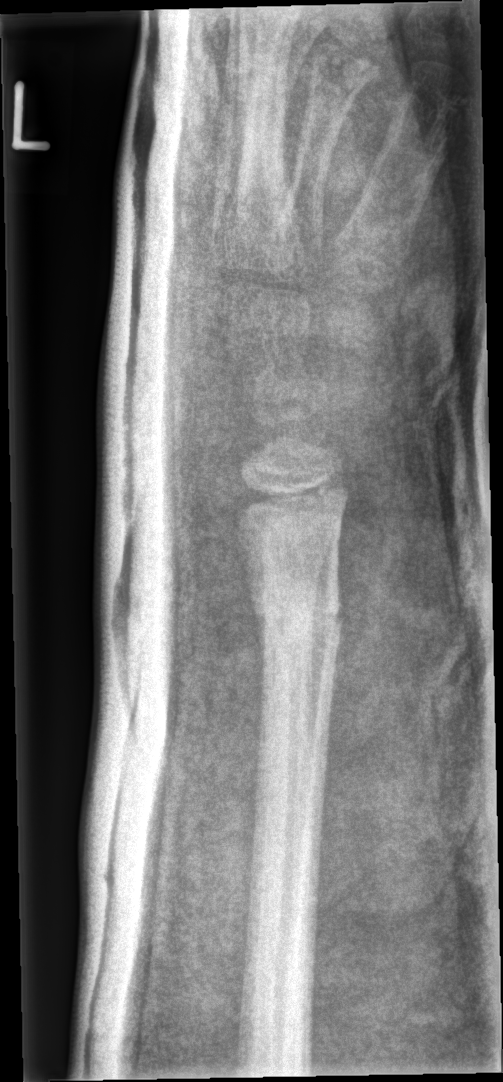

Lateral; left plain radiograph of the wrist; imaged through cast:
(pixel coordinates, top-left origin, xyxy)
Q: AO code?
A: AO code 23r-M/3.1
Q: Locate any fractures.
A: Fx identified at 247 581 349 645